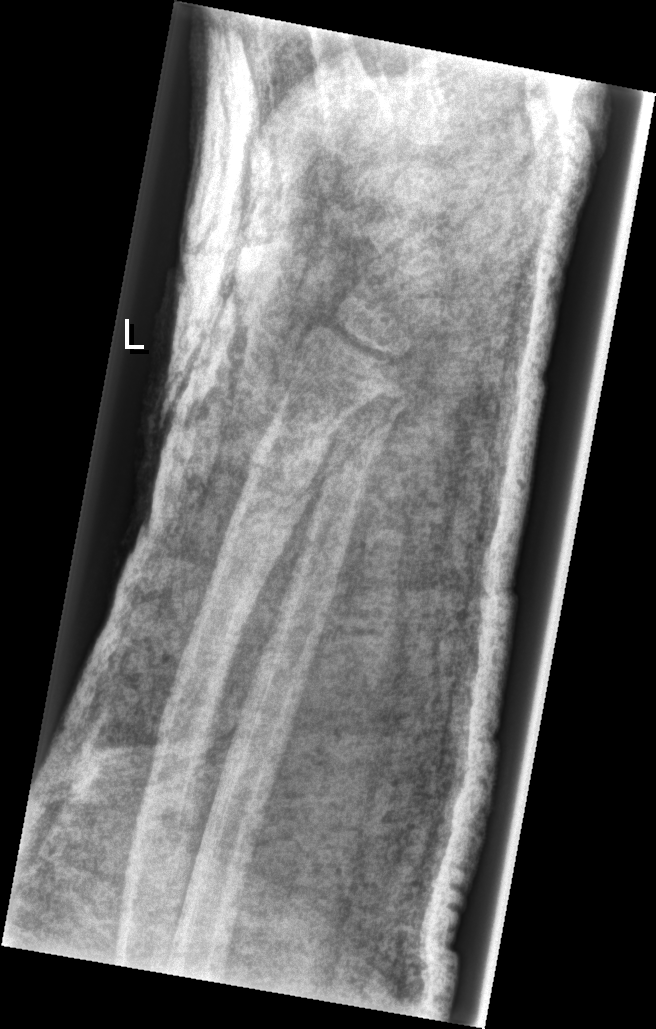 Lateral · L plain radiograph of the wrist · follow-up study · detector: Siemens · 656x1029 —
Q: AO code?
A: Fracture classified AO/OTA 23r-M/3.1; 23u-M/2.1
Q: Any fracture seen?
A: Fracture — (231, 427, 333, 518)